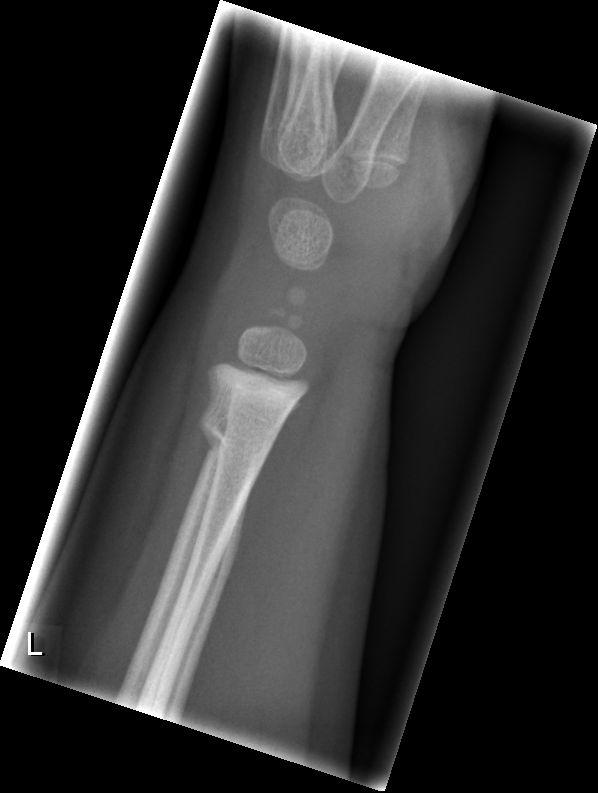 L wrist plain film · lat · 3y F:
bone fracture: 1 @ [195, 404, 282, 468]